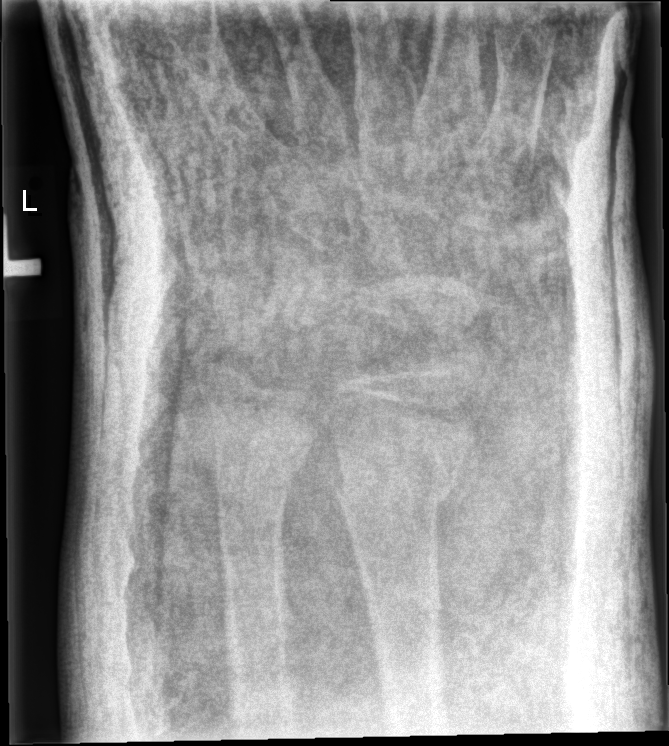
Left wrist radiograph · PA · cast in situ · 669 x 746 px —
FINDINGS: (boxes as x1,y1,x2,y2 (top-left / bottom-right, pixel units)) Fractures — [331, 465, 455, 515], [212, 444, 306, 503]. AO code 23r-M/3.1; 23u-M/2.1.